Lat projection · L plain radiograph of the wrist · follow-up · cast in situ · 837 by 1286 pixels.

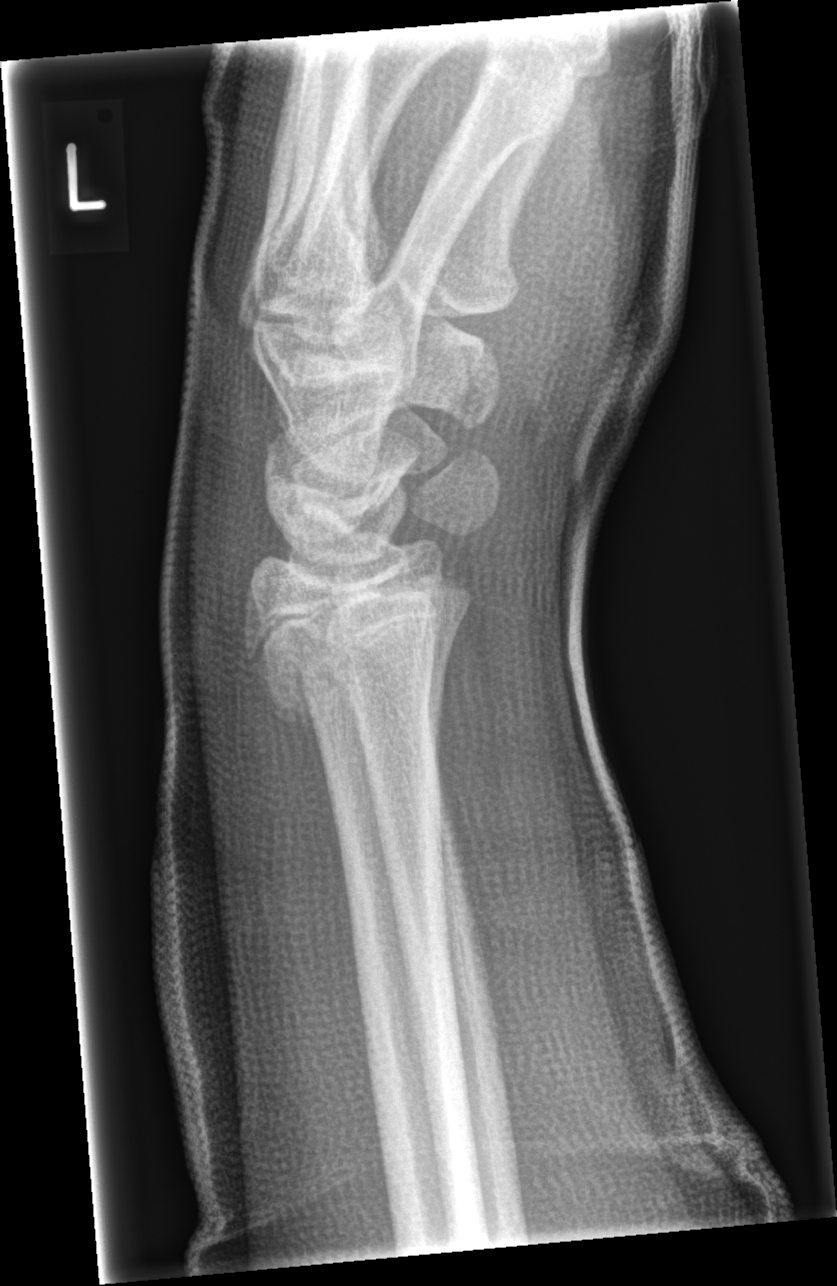 * Bounding boxes in image-pixel xyxy.
* AO/OTA classification: 23r-E/2.1; 23u-E/7.
* Fracture — 240 568 471 726.